L plain radiograph of the wrist, PA projection
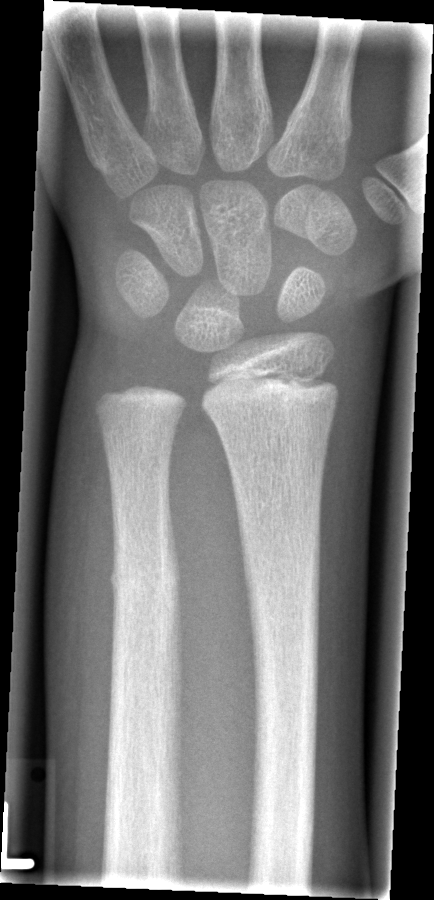
bone fracture = 1 @ (109, 546, 180, 618)